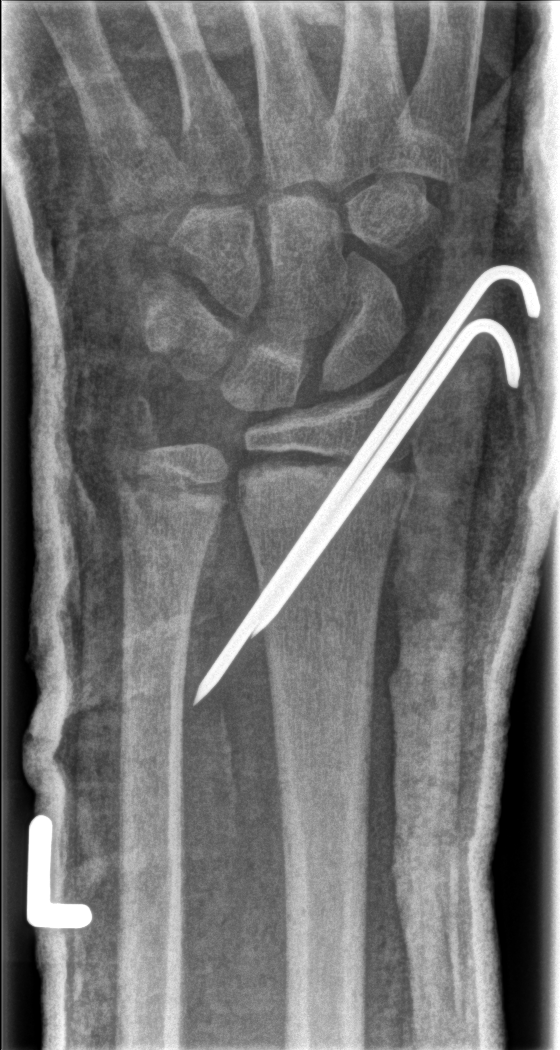
PA projection, Lt plain radiograph of the wrist, age 11.8 y, boy, in cast, 560 x 1050 px.
bone fracture = 2 @ (left=233, top=444, right=419, bottom=528); (left=107, top=385, right=168, bottom=467)
AO/OTA = 23r-E/2.1; 23u-E/7
metal = 1 @ (left=189, top=260, right=548, bottom=713)